AP, right wrist radiograph, pediatric patient (boy, age 10.3), subsequent exam, cast in situ —
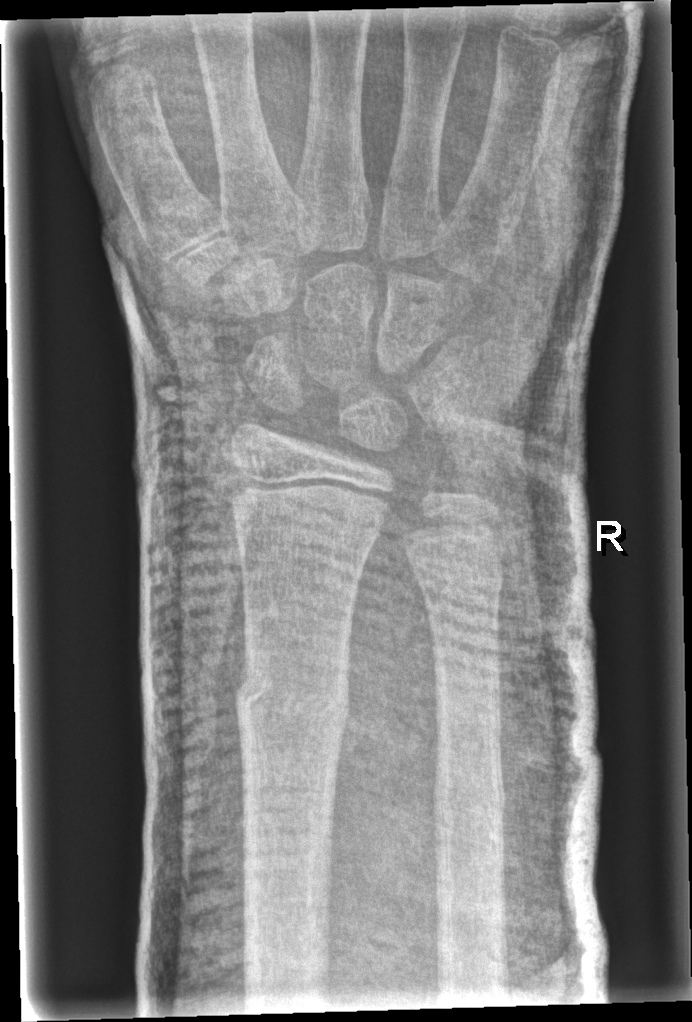

  ao: 23-M/2.1; 22u-D/2.1
  fracture: 3 @ 233,656,353,754; 428,768,510,875; 411,556,506,619